Lateral | L wrist X-ray | girl, 8.3 yo | subsequent exam | cast in situ. 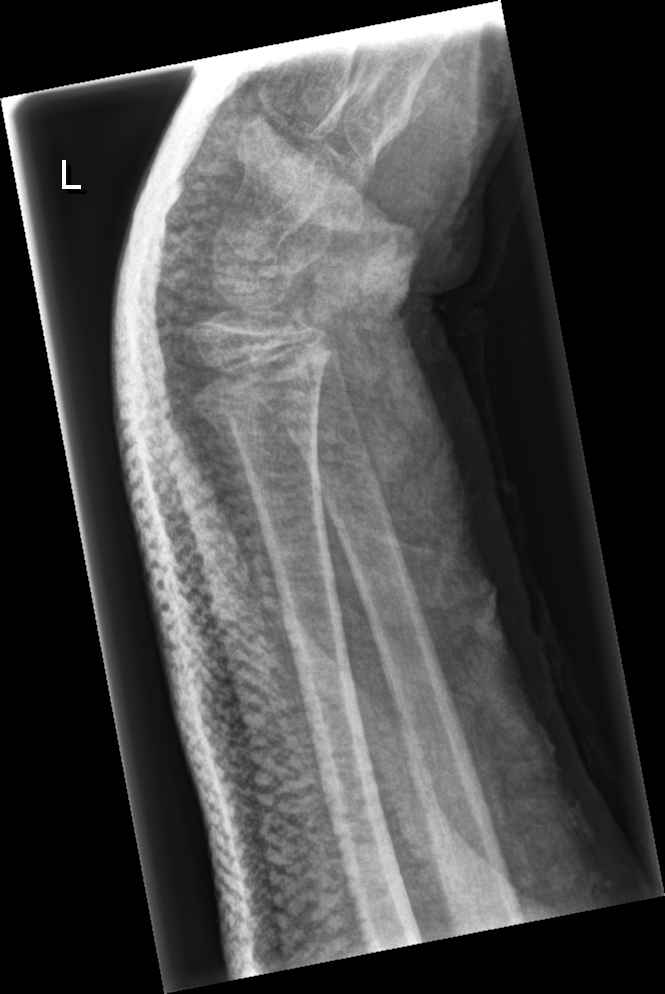 AO code = 23r-E/2.1; 23u-M/2.1
fracture = 1 @ (left=185, top=344, right=335, bottom=438)